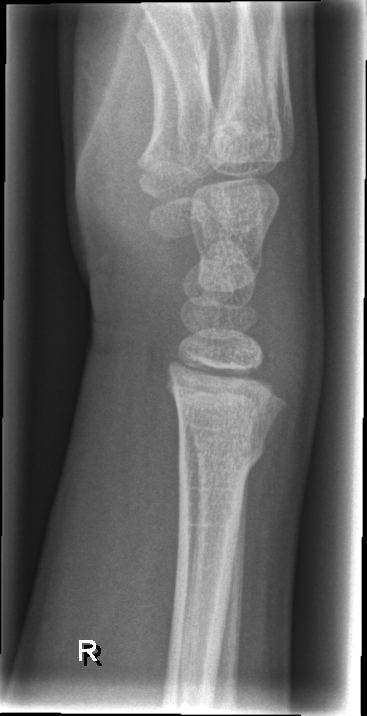 Lat · wrist XR · 367x716:
(bounding boxes in image-pixel xyxy)
Fx = 1 @ (left=175, top=421, right=272, bottom=490)
AO code = 23r-M/2.1